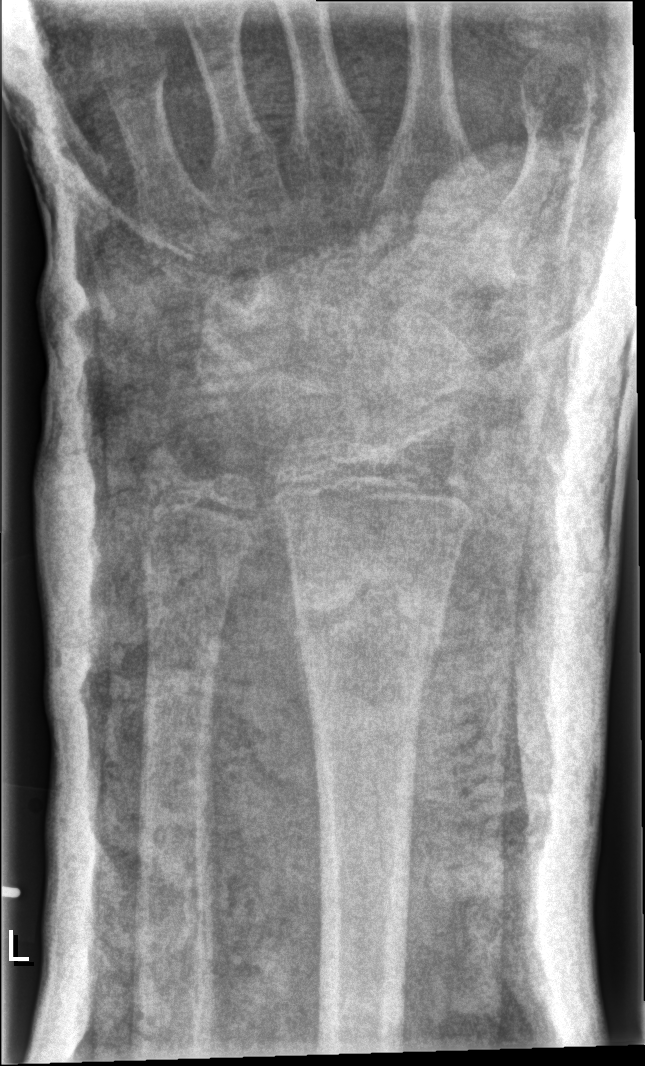
Posteroanterior view; Lt wrist XR; male, 12 yo; cast in situ; image size 645x1066 —
FINDINGS — Fracture classified AO/OTA 23r-M/3.1; 23u-E/7. Fx — bbox(286, 554, 446, 674).